Lt wrist plain film, lat, follow-up study, cast in situ
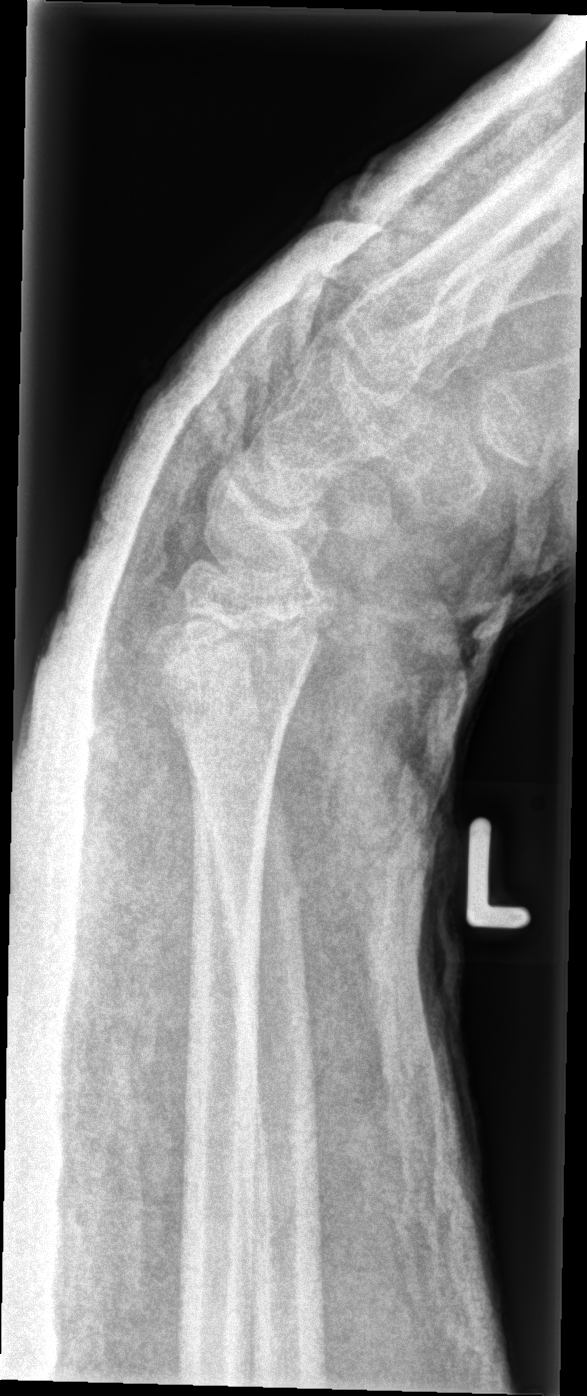 AO/OTA = 23r-M/3.1; 23u-E/7
Fx = present but not clearly seen in this view